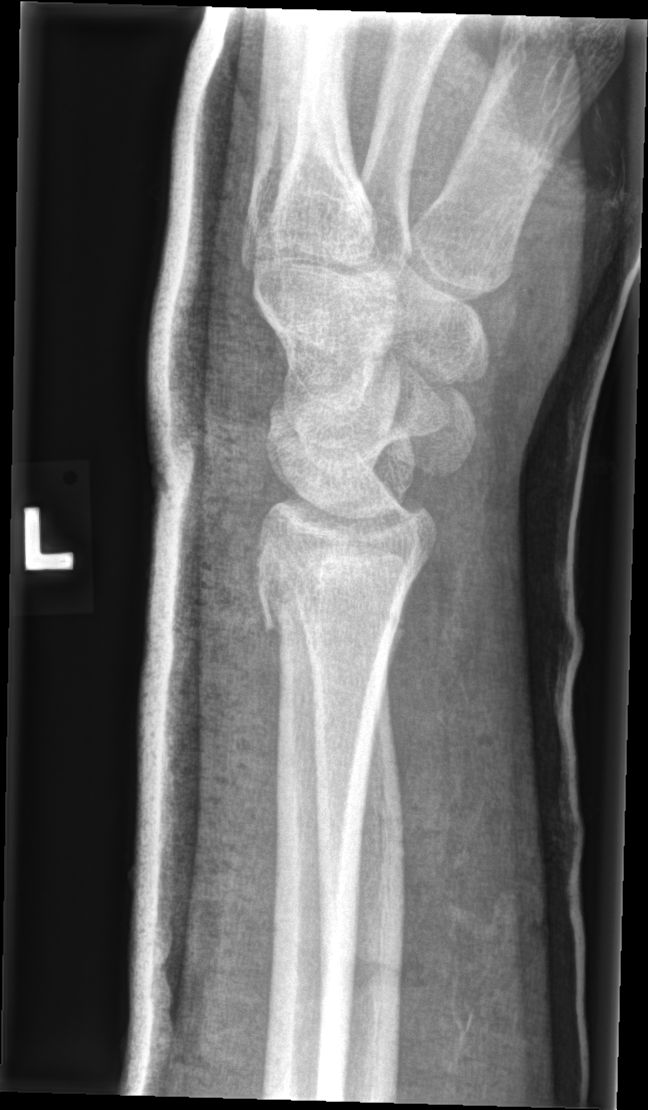 Lat view · left wrist pediatric wrist radiograph · male, 17.9 yo · subsequent exam —
Boxes as x1,y1,x2,y2 (top-left / bottom-right, pixel units).
One Fx at <258,596>-<409,646>.
AO code 23r-M/3.1; 23u-E/7.